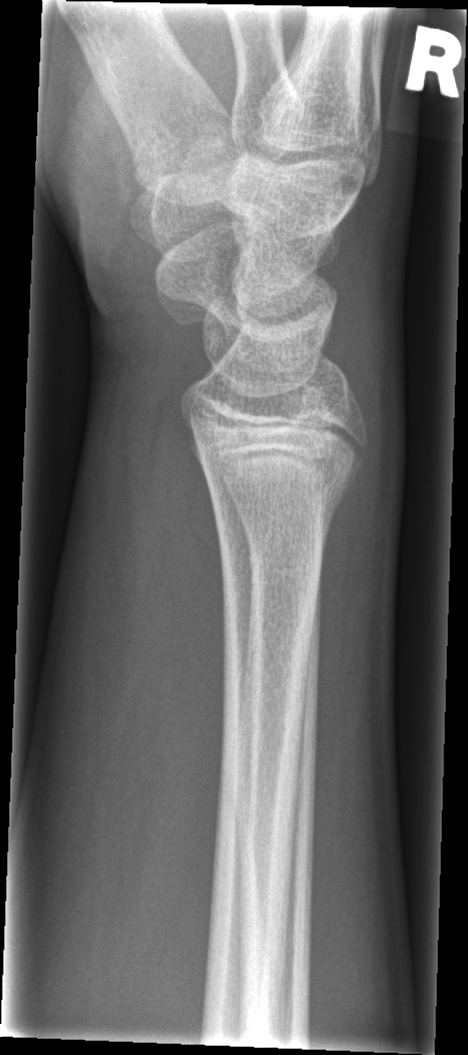
Lateral projection | right wrist pediatric wrist radiograph | pediatric patient (male, age 14).
* Fx — 302 453 368 535.
* Fracture classified AO/OTA 23r-M/2.1.